AP · left wrist XR.

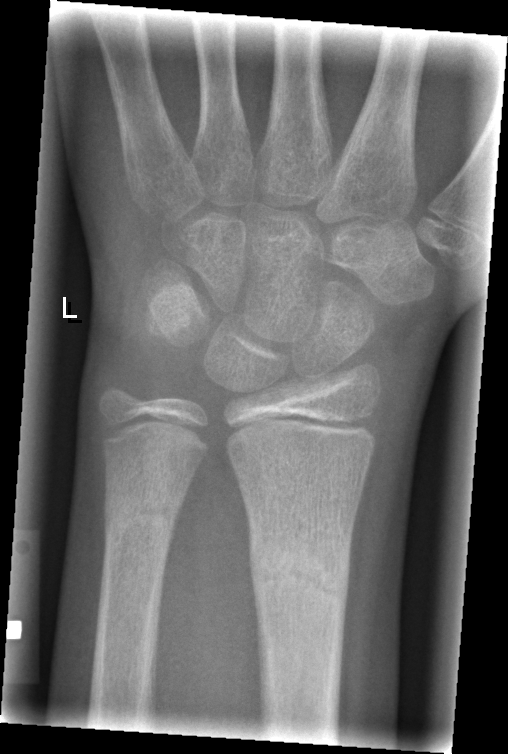
(coordinates are [x1, y1, x2, y2] in image pixels)
bone fracture = 2 @ 248 528 352 611 | 100 489 183 540
osteopenia = present